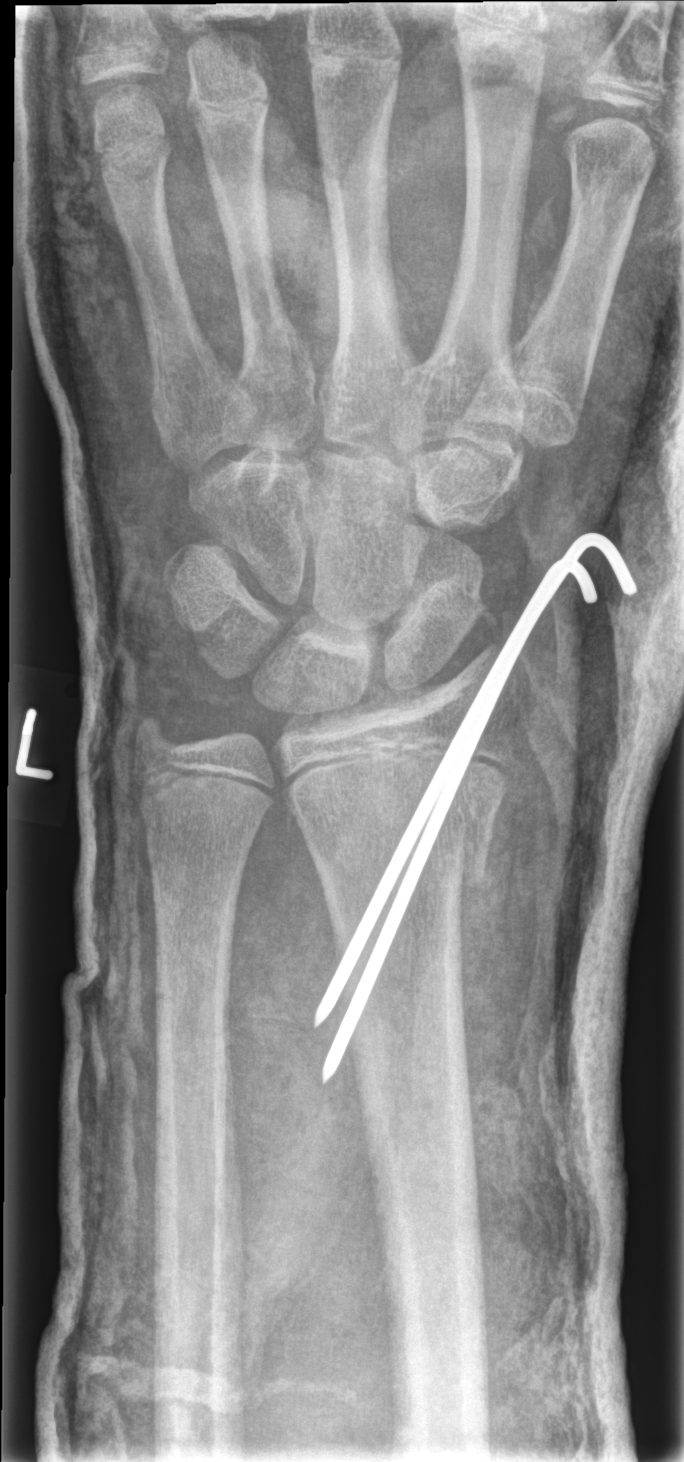 L wrist radiograph | PA/AP view | imaged through cast:
(bounding boxes in image-pixel xyxy)
metal = (left=309, top=527, right=641, bottom=1089)
bone fracture = (left=287, top=759, right=514, bottom=905)